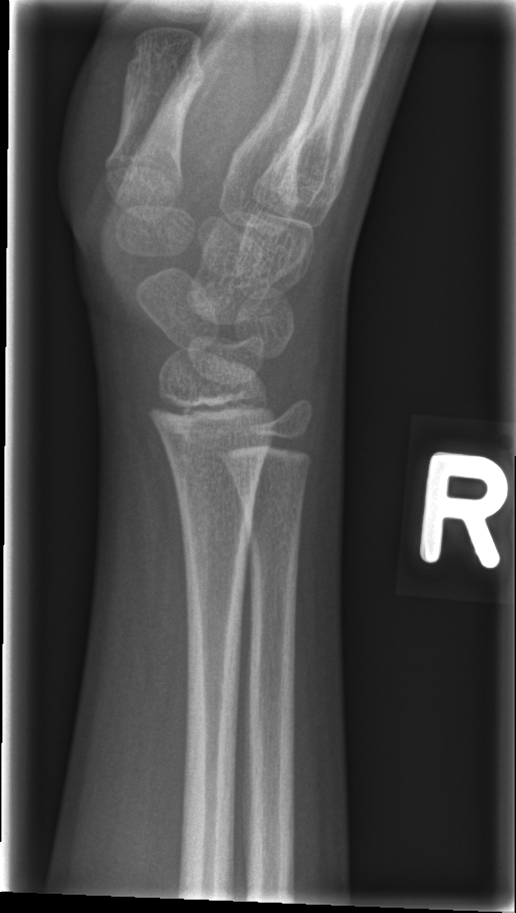 Lat view; right wrist XR; index exam; 74.3 mm image width —
No fracture annotation.